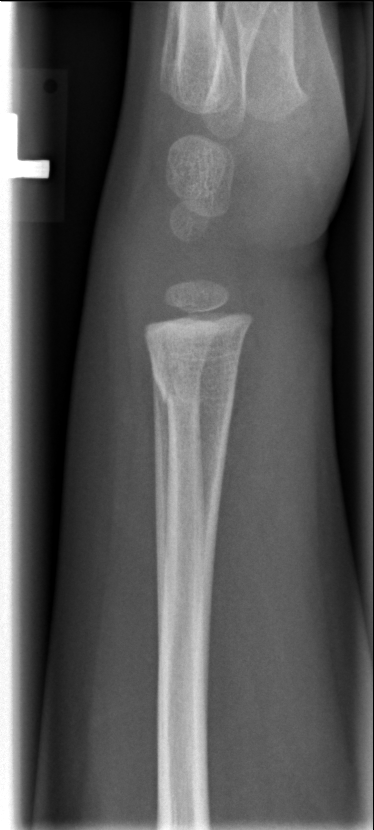 Lateral view; left wrist pediatric wrist radiograph.
Q: Is there soft-tissue abnormality?
A: Soft tissue abnormality: [86, 163, 163, 351]
Q: Fracture present?
A: Bone fracture identified at [148, 351, 241, 411]
Q: AO code?
A: AO code 23r-M/2.1